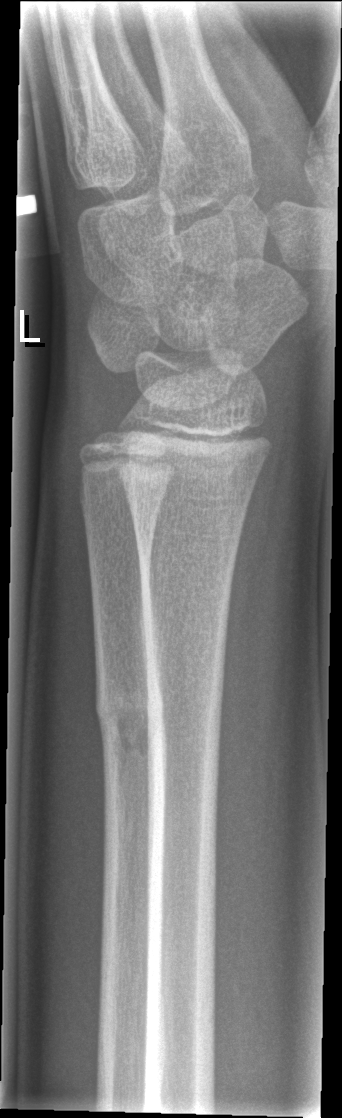

L wrist radiograph, lat, 10-year-old boy, acquired on Siemens:
Fracture: (92, 672, 165, 764). AO/OTA classification: 22u-D/2.1.